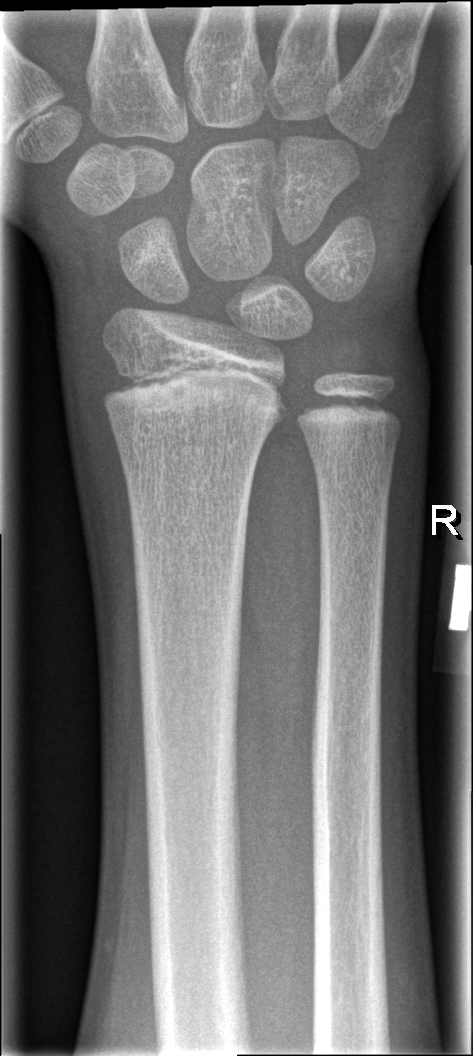
AP projection, Rt wrist plain film, 10.2y M, image width 68.1 mm, 473x1056
Fracture: none labeled.